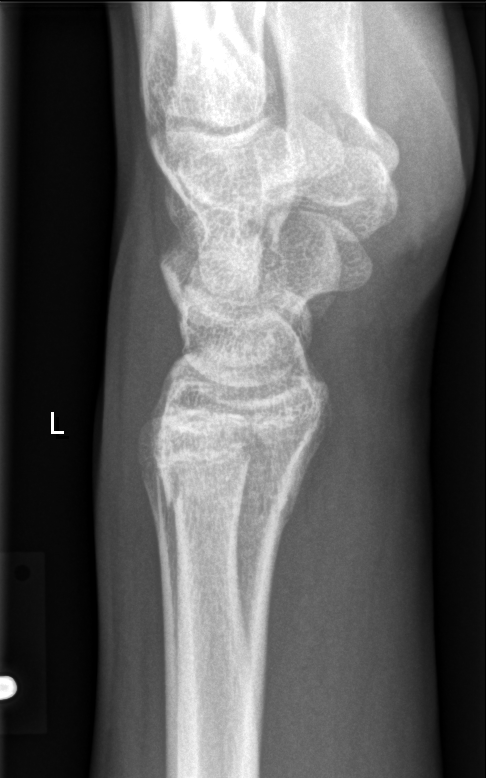
Left pediatric wrist radiograph; lat projection; image size 486x778 —
Bone fracture — <161,458>-<302,535>.